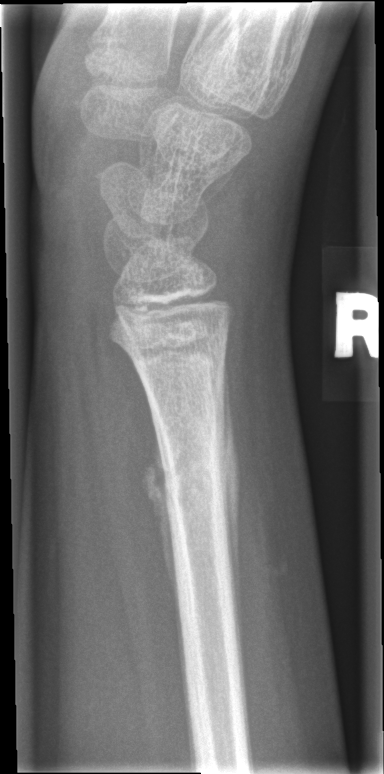
Lat; Rt pediatric wrist radiograph; pediatric patient (boy, age 10.1) —
FINDINGS: AO code 23r-M/3.1. Periosteal new bone — [x1=221, y1=350, x2=247, y2=683] [x1=141, y1=414, x2=181, y2=596]. Fracture: [x1=156, y1=436, x2=230, y2=513].